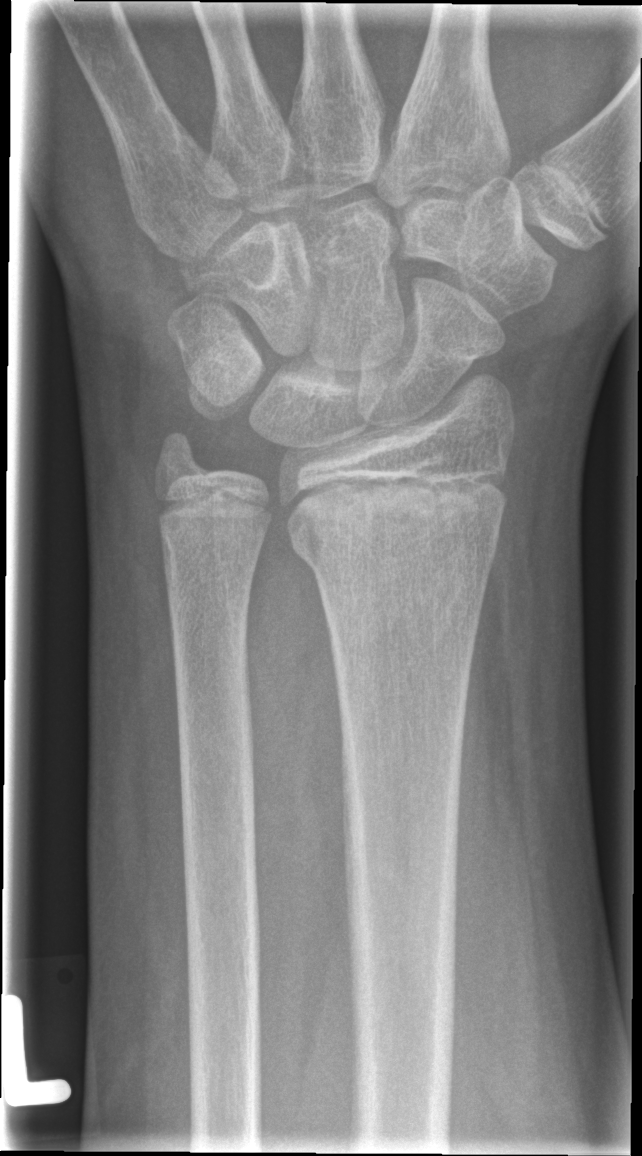
Left wrist X-ray | posteroanterior projection
One Fx at 288,515,504,579.